PA/AP view, Lt plain radiograph of the wrist

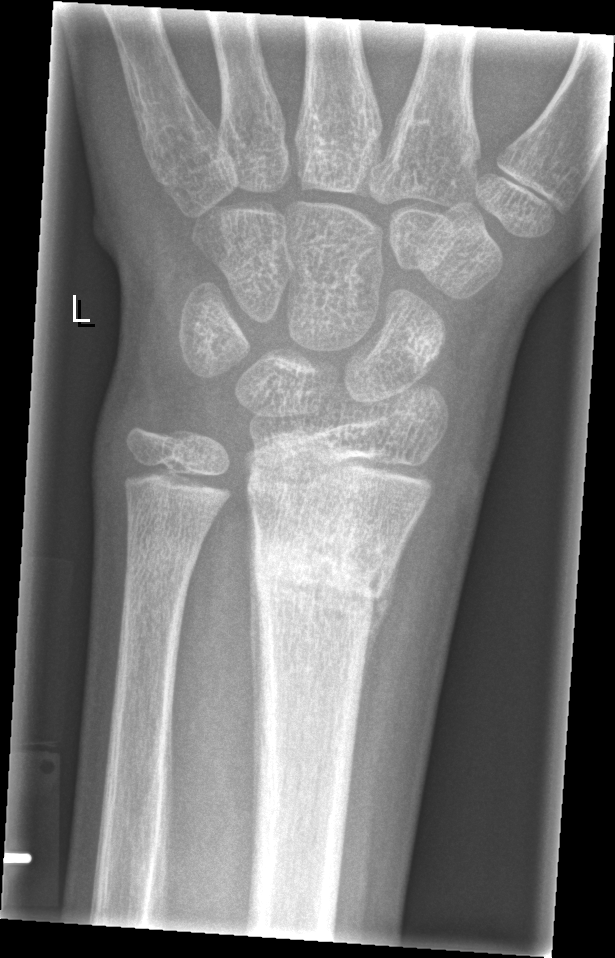
{"_coords": "bounding boxes in image-pixel xyxy", "ao": "23-M/2.1", "fracture": "[249, 519, 396, 610] [122, 535, 204, 577]", "periostealreaction": "2 @ [248, 561, 269, 831], [361, 552, 398, 691]", "osteopenia": "present"}